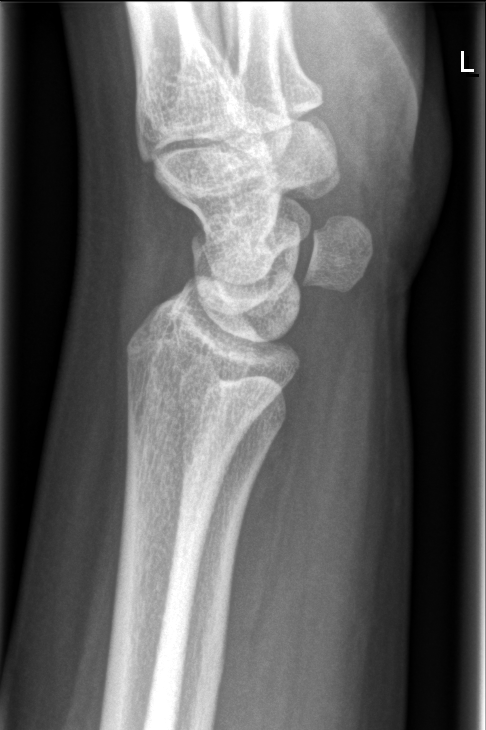
Lat view · left wrist radiograph · 15.8-year-old female · acquired on Siemens · 70.0 mm image width.
No fracture bounding box.